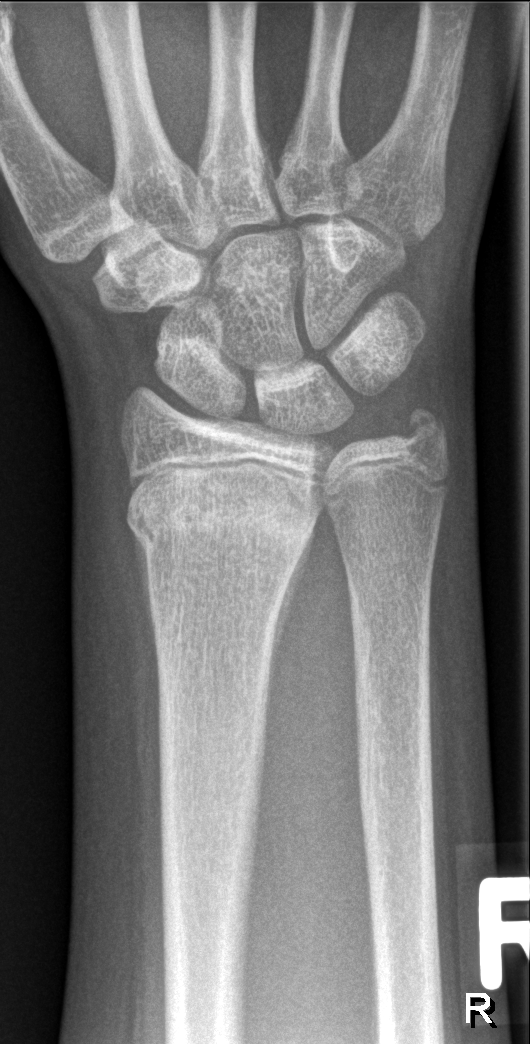

Right wrist radiograph; frontal view; girl, 13 yo:
(bounding boxes in image-pixel xyxy)
periosteal reaction: 1 @ [266, 496, 325, 715]
Fx: 2 @ [121, 471, 319, 559]; [395, 398, 454, 463]
osteopenia: present